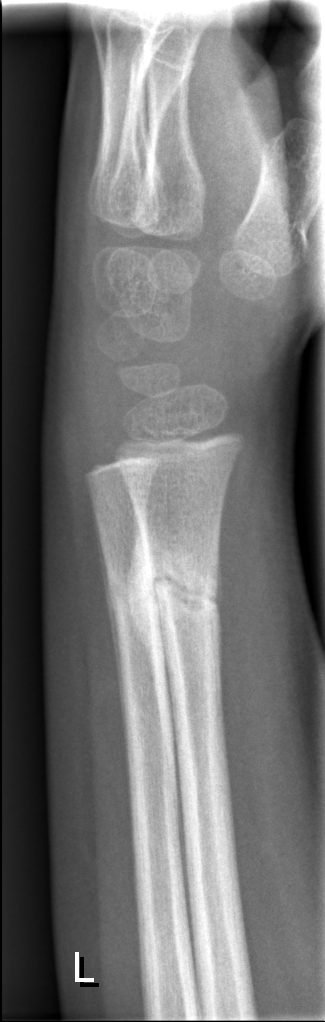 L wrist radiograph | lateral projection | follow-up study | Siemens —
{
  "periostealreaction": "3 @ [124, 498, 186, 806] [91, 499, 128, 776] [217, 541, 223, 687]",
  "fracture": "[138, 548, 228, 629] [103, 567, 164, 625]"
}